Lat projection; right wrist XR; index exam; 451 by 1038 pixels. 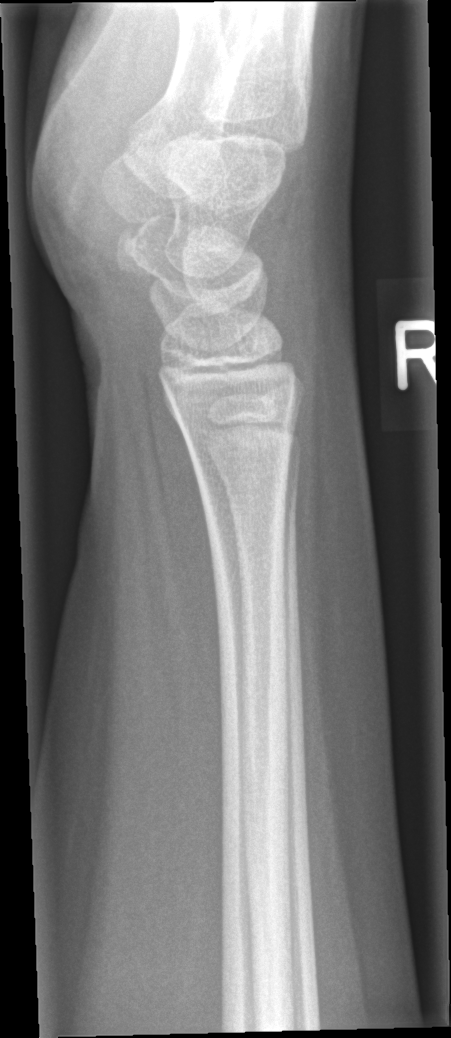
fracture: none labeled